PA projection; right wrist plain film; pediatric patient (male, age 10.4) —

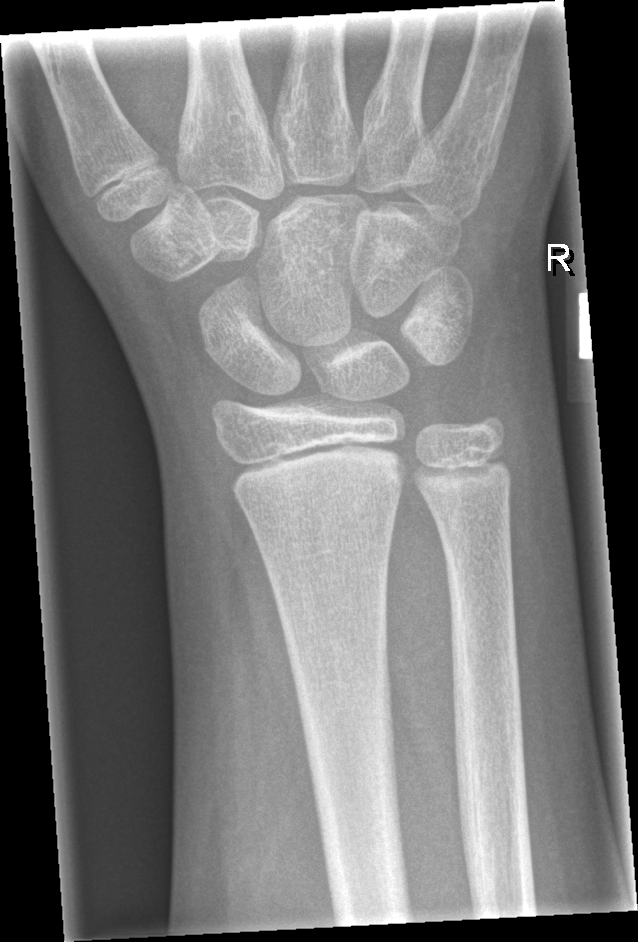 bone fracture: none labeled